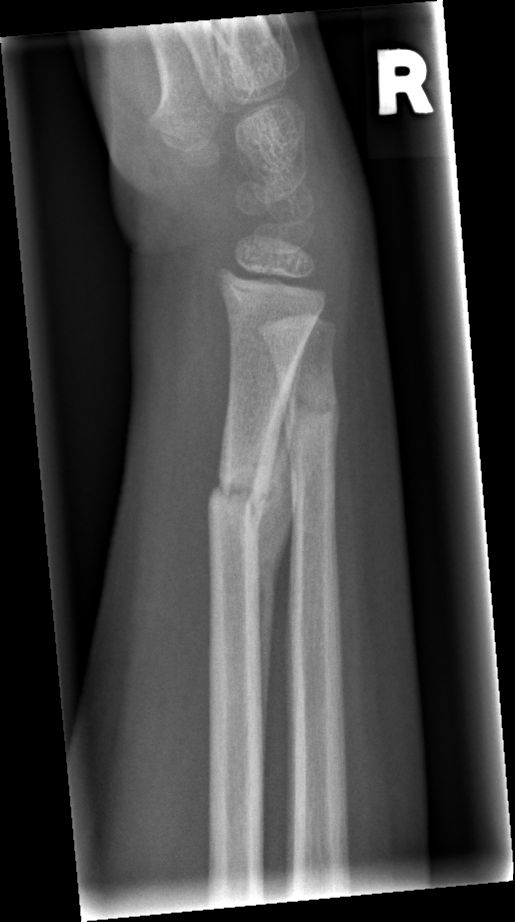
Right wrist pediatric wrist radiograph | lateral | 4.5-year-old female | image 74.2 mm wide:
Decreased bone density (osteopenia).
Periosteal reaction: bbox(256, 349, 304, 756).
Fractures — bbox(204, 463, 274, 532); bbox(275, 378, 341, 438).